AP projection, right wrist pediatric wrist radiograph, in cast, acquired on Siemens, 722 by 1009 pixels:

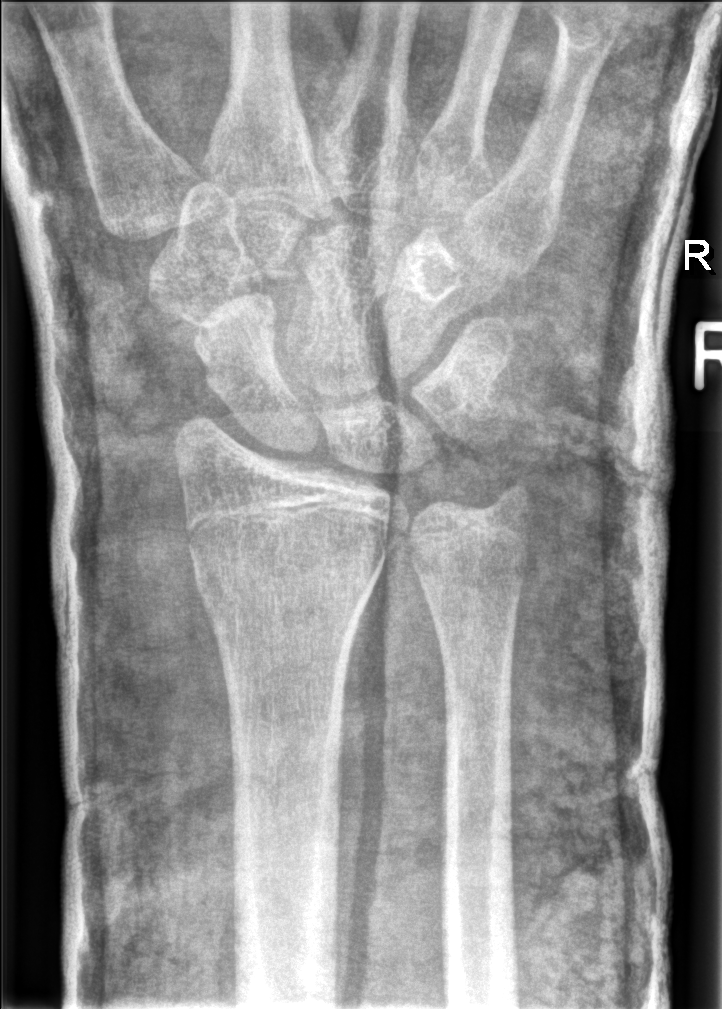
FINDINGS — Fx — (left=183, top=566, right=381, bottom=627). Fracture classified AO/OTA 23r-M/2.1.